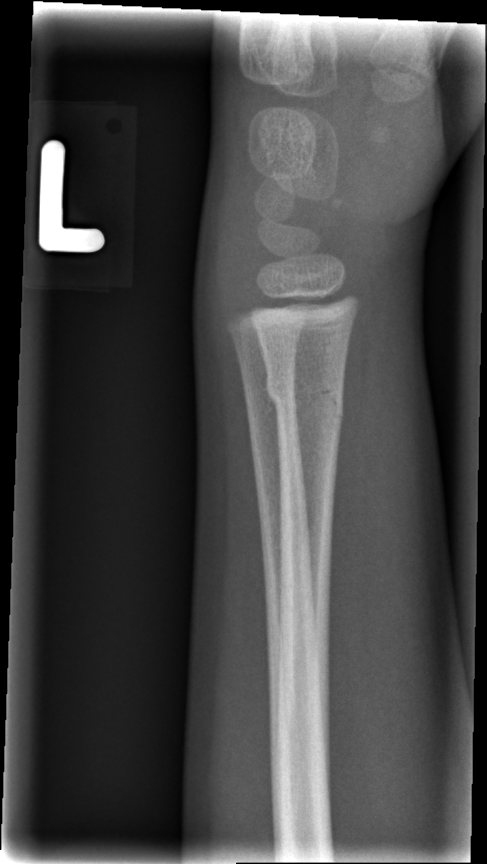
L wrist X-ray, lateral view, 4.6-year-old male, presentation radiograph, 487x864
Fx: [261, 360, 349, 430].